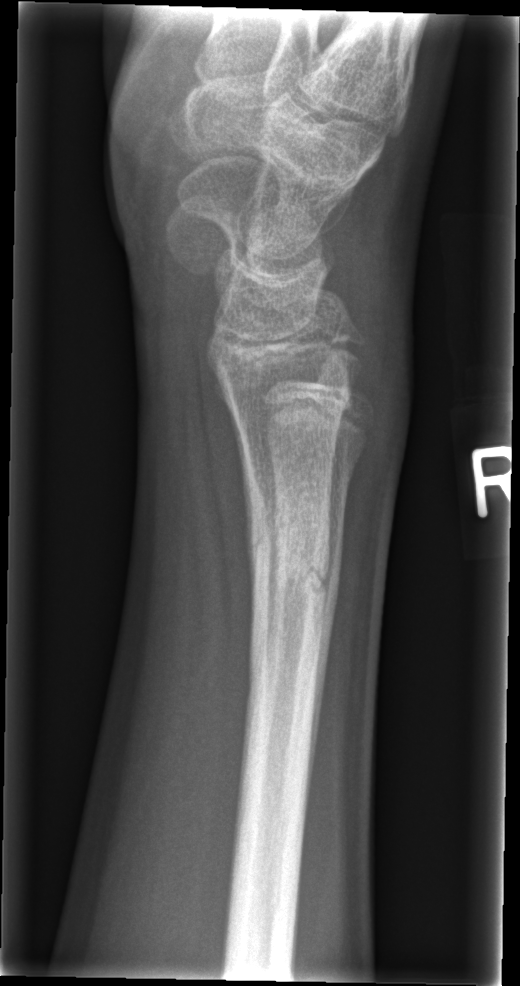

Lateral, R wrist X-ray, 520 x 986 px
Fracture classified AO/OTA 23r-M/3.1; 23u-M/2.1. Bone fracture: (245, 527, 333, 612).